Lat view, right wrist pediatric wrist radiograph. 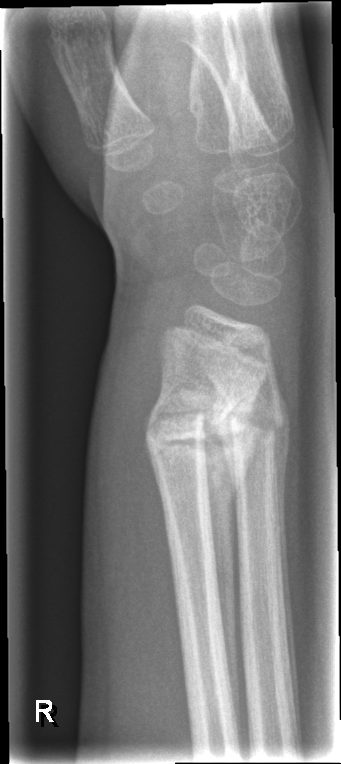 FINDINGS: (boxes as x1,y1,x2,y2 (top-left / bottom-right, pixel units)) Periosteal thickening — [197, 386, 267, 752]; [274, 380, 301, 749]. Fracture: [142, 388, 249, 458]; [226, 395, 283, 446]. Reduced bone mineral density. AO code 23r-M/3.1.